Right wrist radiograph; frontal view; imaged through cast —
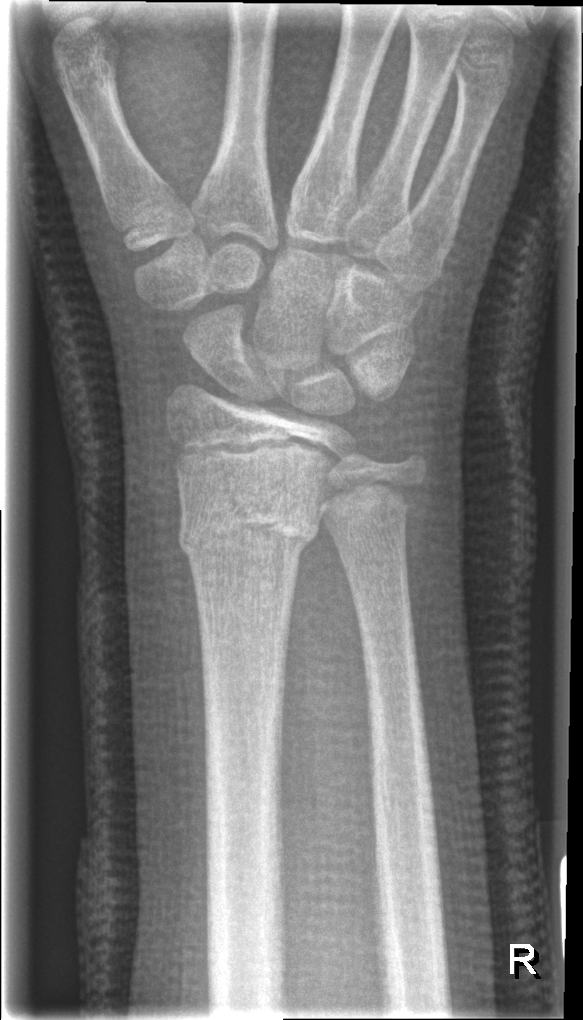 (coordinates are [x1, y1, x2, y2] in image pixels)
Q: AO code?
A: AO/OTA classification: 23r-M/3.1; 23u-E/2.1
Q: Any fracture seen?
A: Fx — (left=174, top=490, right=326, bottom=573) (left=317, top=464, right=425, bottom=530)